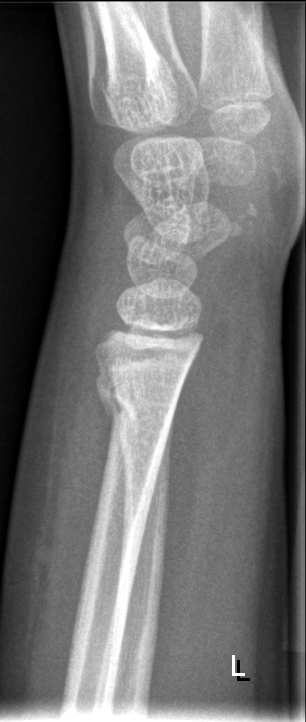 Left wrist plain film · lat projection · age 7.3 y, girl
Pixel coordinates, top-left origin, xyxy.
AO code 23-M/2.1.
Fx — [91, 366, 185, 456].